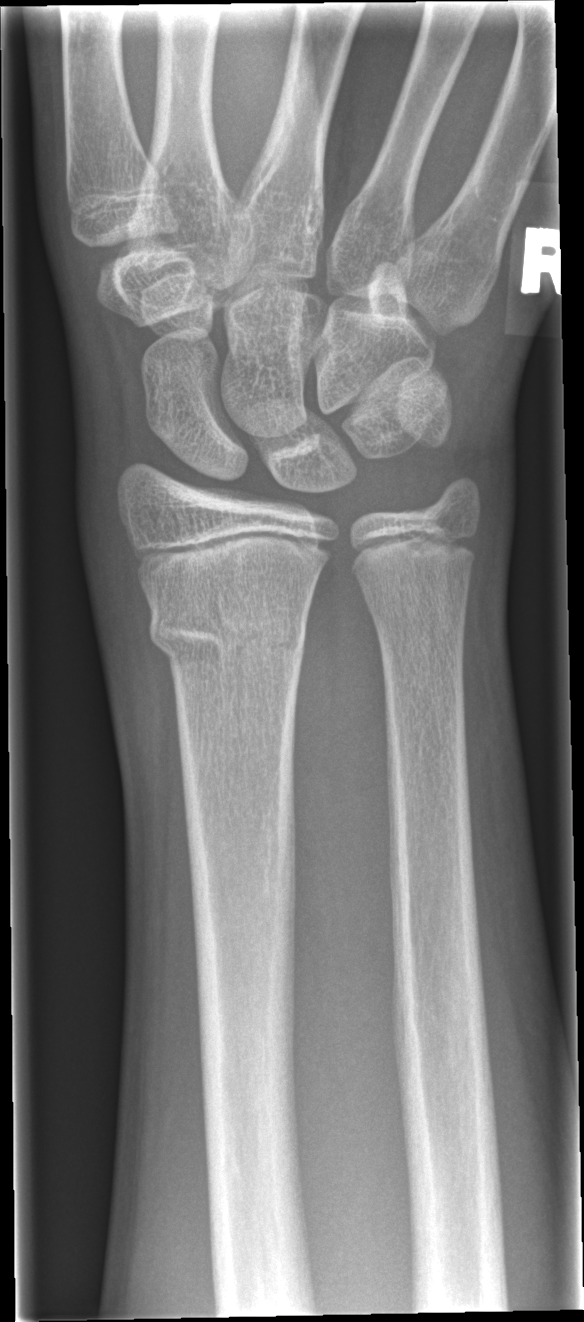

R plain radiograph of the wrist; frontal projection —
Q: What is the AO/OTA classification?
A: Fracture classified AO/OTA 23r-M/3.1
Q: Any fracture seen?
A: Fracture — 146 587 311 671